L plain radiograph of the wrist; lat; male, 14.9 yo; index exam; detector: Siemens. 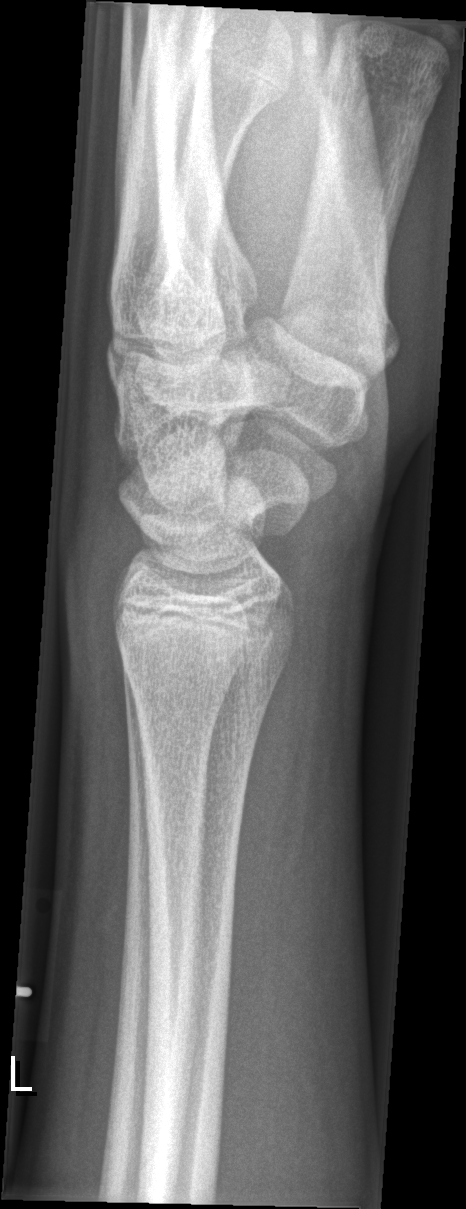 No fracture labeled.